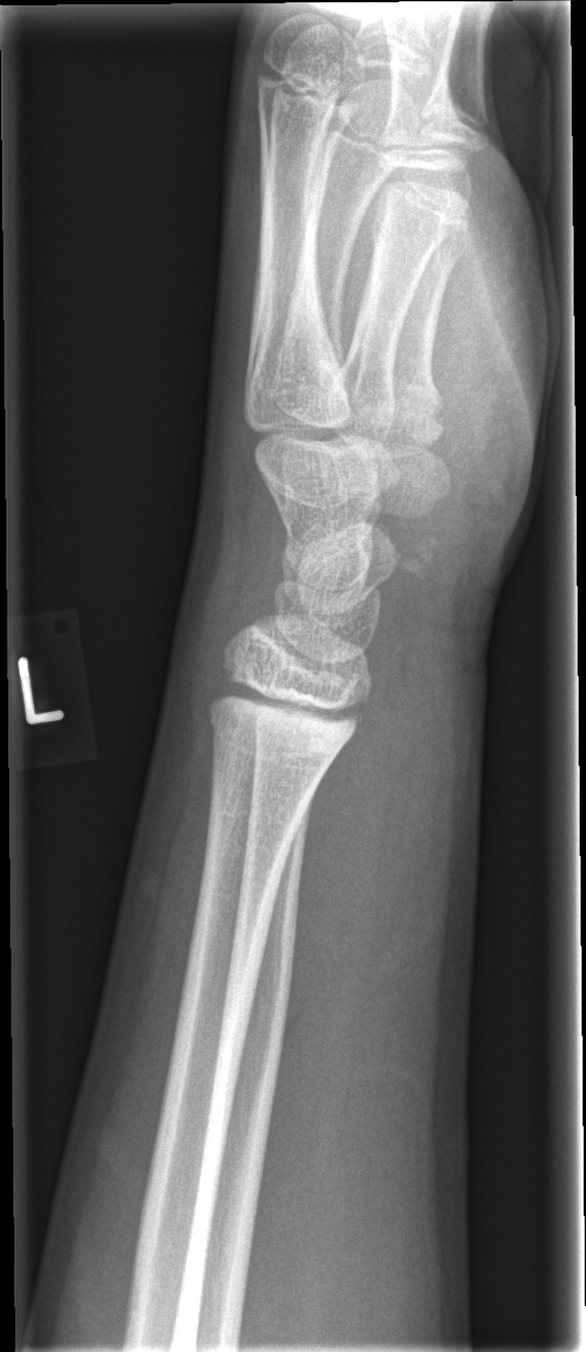
Lat projection | left plain radiograph of the wrist | pediatric patient (boy, age 12.4) | 84.4 mm image width
One Fx at [203, 670, 373, 758]. One pronator quadratus fat-pad sign at [285, 661, 415, 1064]. AO code 23r-E/1.